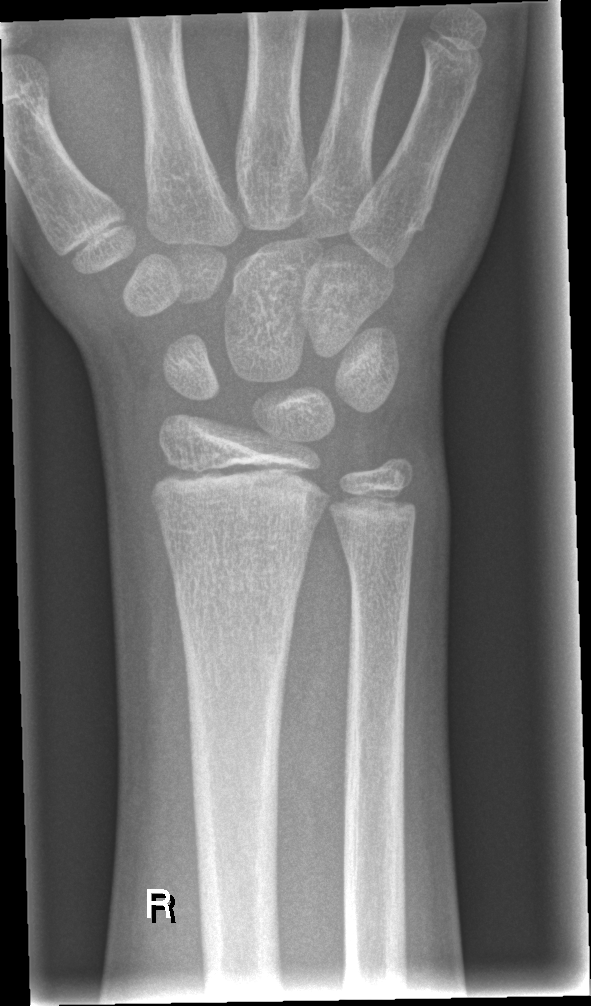
Right wrist plain film | posteroanterior projection | presentation radiograph | image width 85.1 mm
Fx: bbox(168, 554, 309, 611)